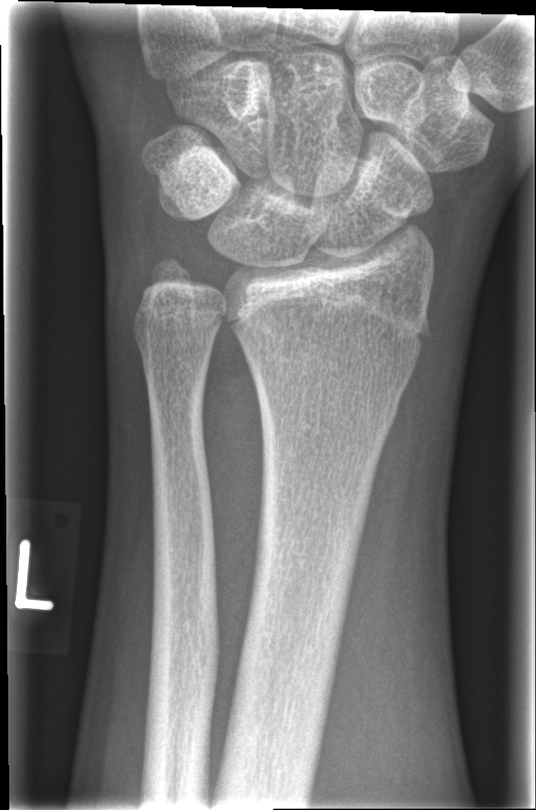 Frontal; left pediatric wrist radiograph; Siemens —
Bounding boxes in image-pixel xyxy.
Fracture classified AO/OTA 23r-M/2.1.
Fracture identified at (253, 379, 408, 454).